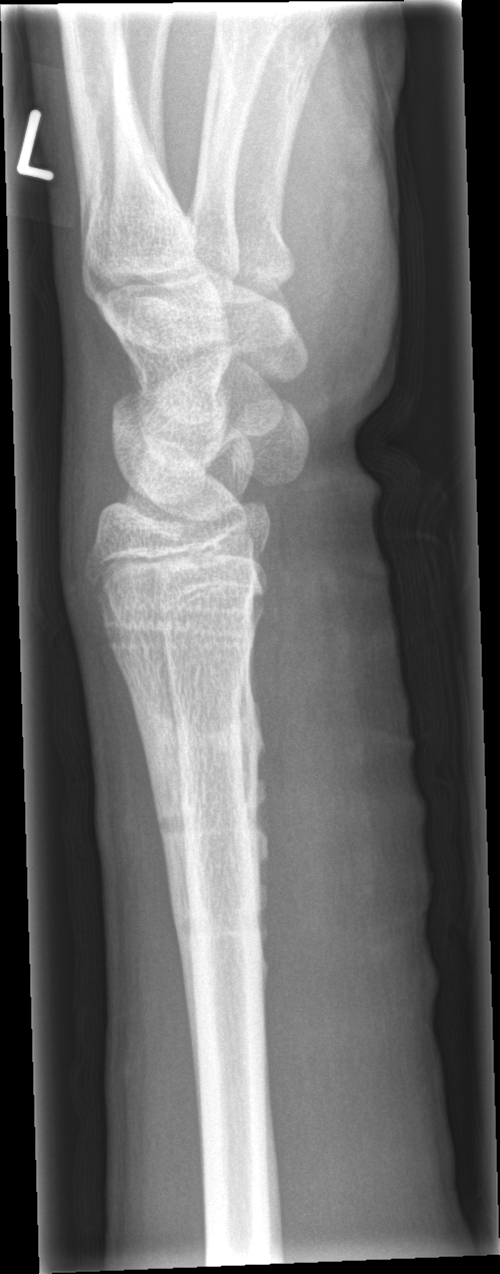

Lateral; left wrist pediatric wrist radiograph; 14.5y M; subsequent exam; acquired on Siemens; 500 x 1274 px.
AO/OTA classification: 23r-M/3.1; 23u-E/7. Soft-tissue swelling identified at (left=264, top=538, right=419, bottom=1027). Fx identified at (left=130, top=701, right=256, bottom=767). Bone anomaly identified at (left=99, top=595, right=253, bottom=655); (left=151, top=789, right=273, bottom=844); (left=172, top=883, right=268, bottom=942).